PA · R wrist radiograph · 9.9y M · index exam · 80.6 mm image width.
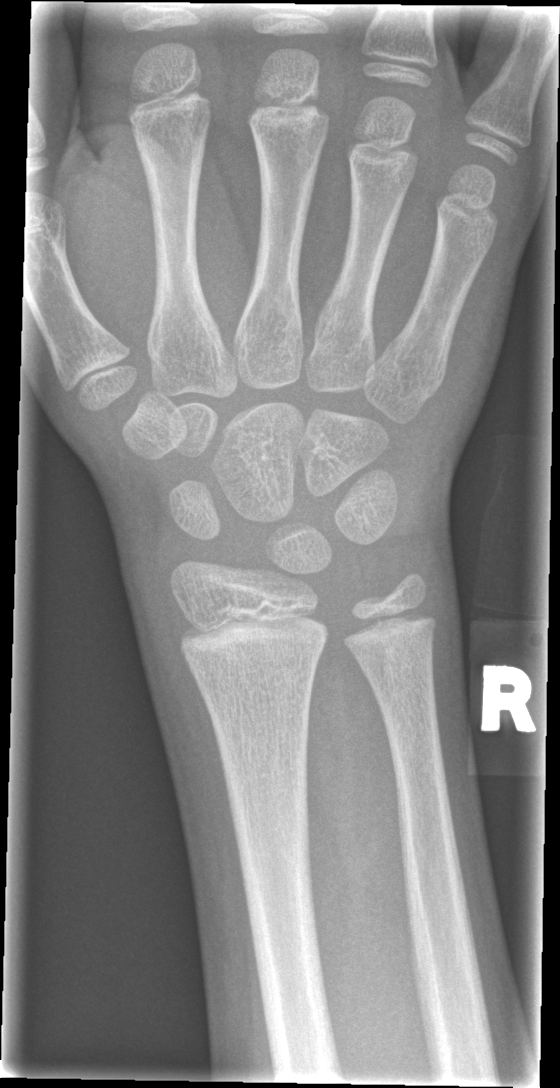

Fx = none labeled